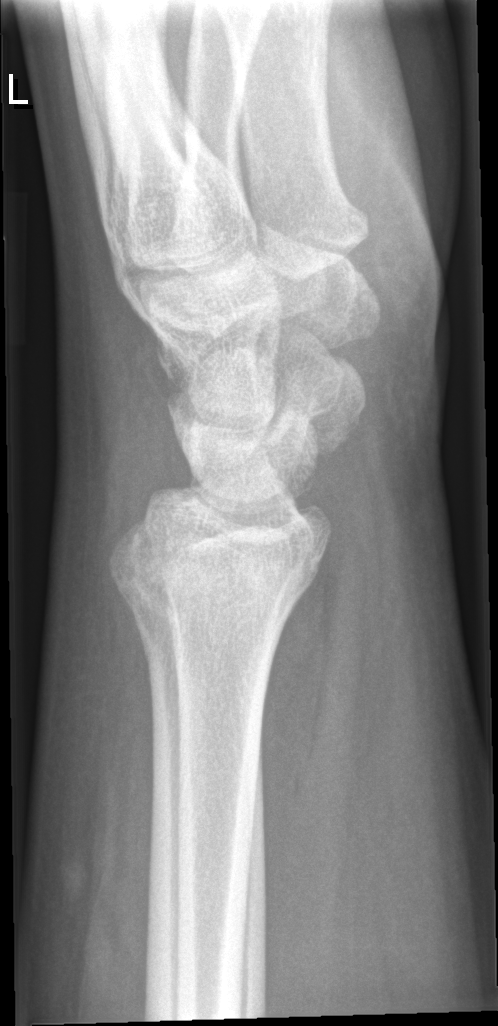

Lateral, left wrist plain film, age 16.7 y, male:
* AO/OTA classification: 23r-M/2.1; 23u-E/7.
* Bone fracture: [108, 521, 310, 647].